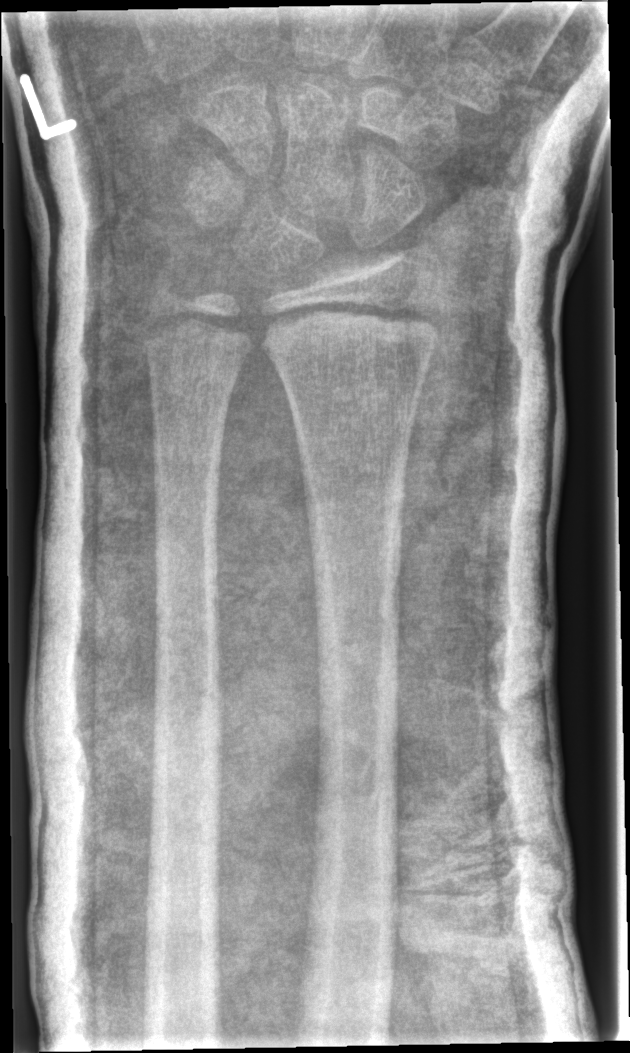 Posteroanterior view, Lt wrist XR
* Fracture: present but not clearly seen in this view.
* AO/OTA classification: 23r-E/2.1; 23u-E/7.